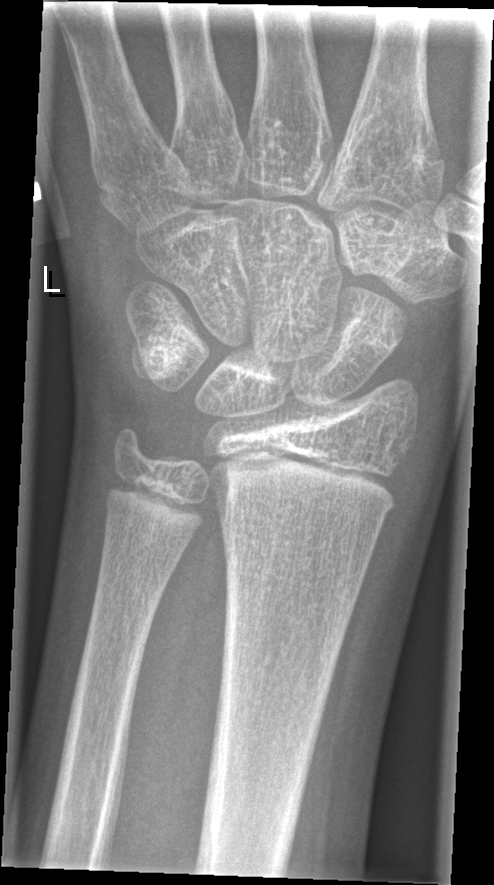 AP, Lt wrist X-ray, pediatric patient (boy, age 12.7).
FINDINGS — No fracture labeled.